Left wrist XR, lat projection, pediatric patient (female, age 7.7), presentation radiograph

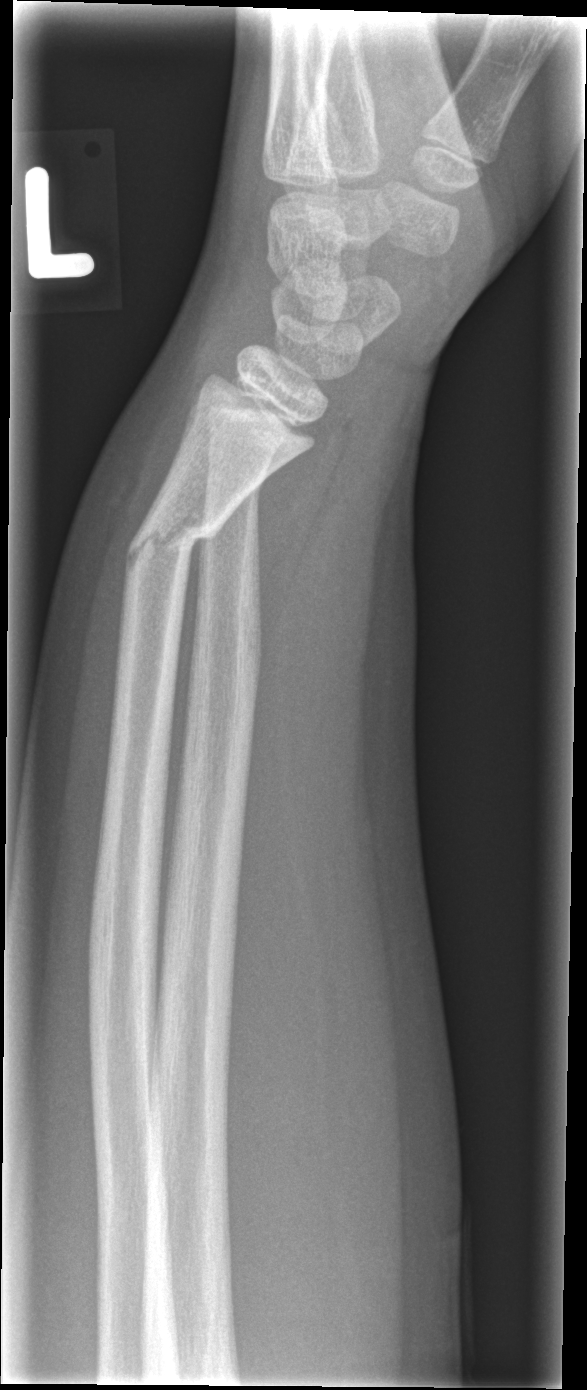

Bone fracture: (121, 489, 224, 582)